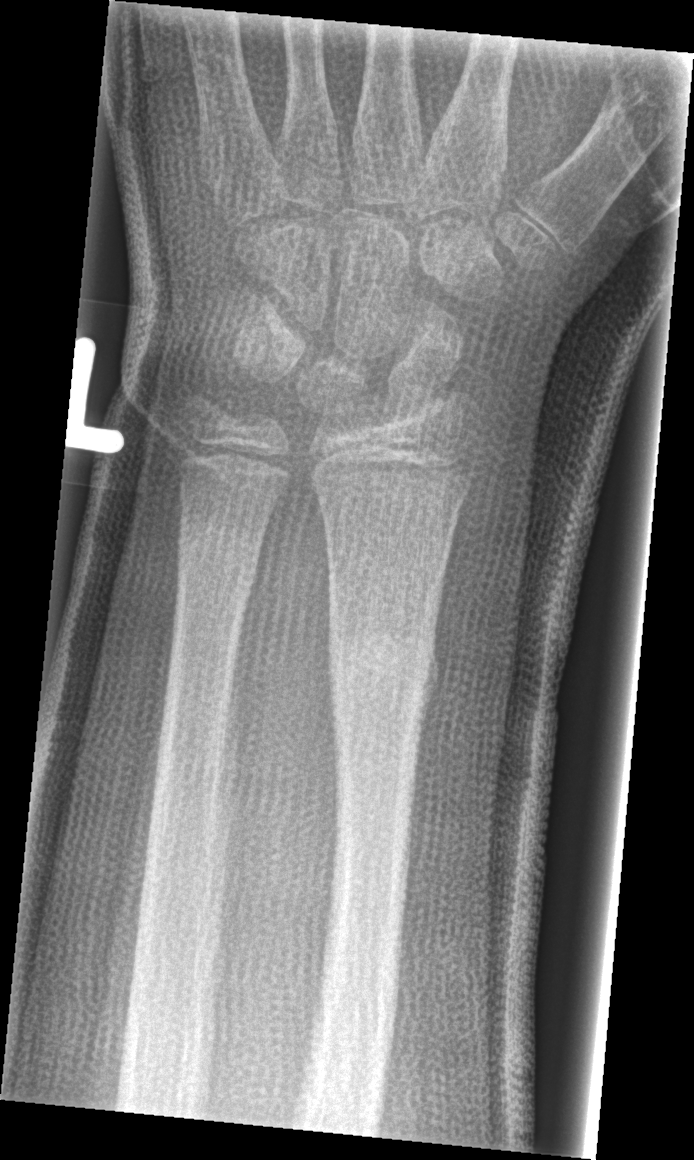
Lt wrist radiograph | posteroanterior view | follow-up | cast in situ
Bone fractures — [324, 631, 442, 724], [171, 526, 264, 608].